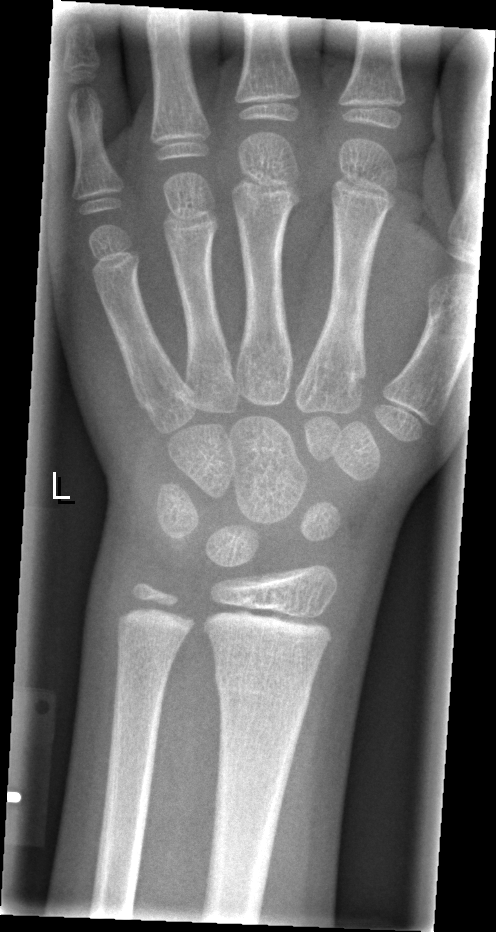
PA view, left wrist radiograph, pediatric patient (girl, age 5.8), initial study, image size 496x932 —
(boxes as x1,y1,x2,y2 (top-left / bottom-right, pixel units))
Fx = (212, 662, 314, 723)
AO classification = 23r-M/2.1